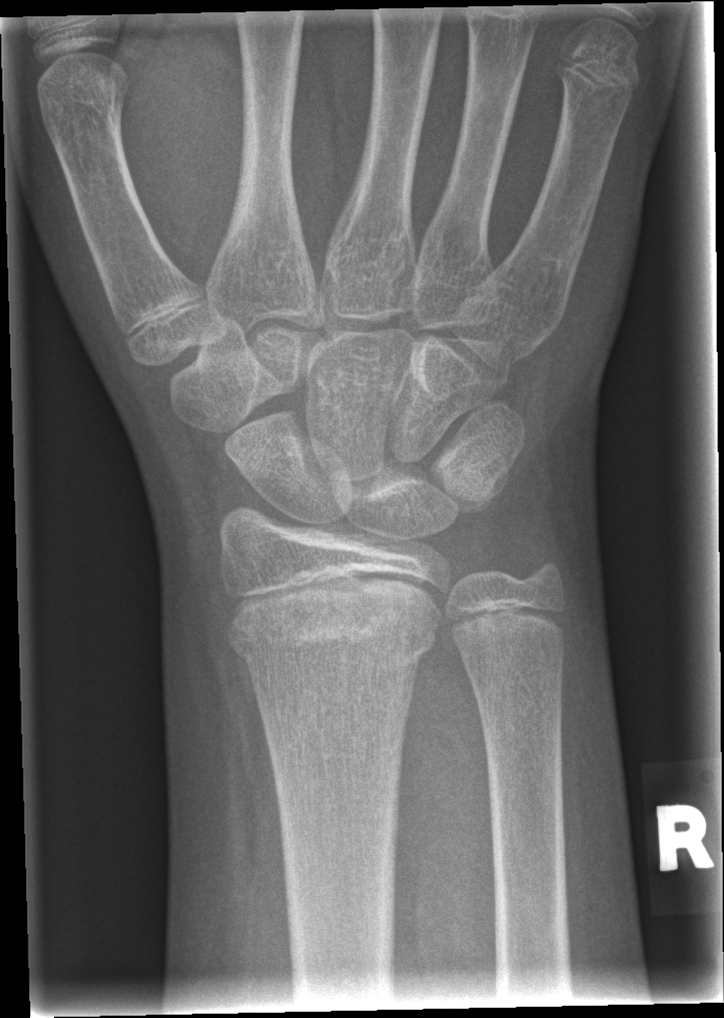 PA | Rt pediatric wrist radiograph | pediatric patient (boy, age 12.1) —
Fx identified at [219, 586, 441, 670].